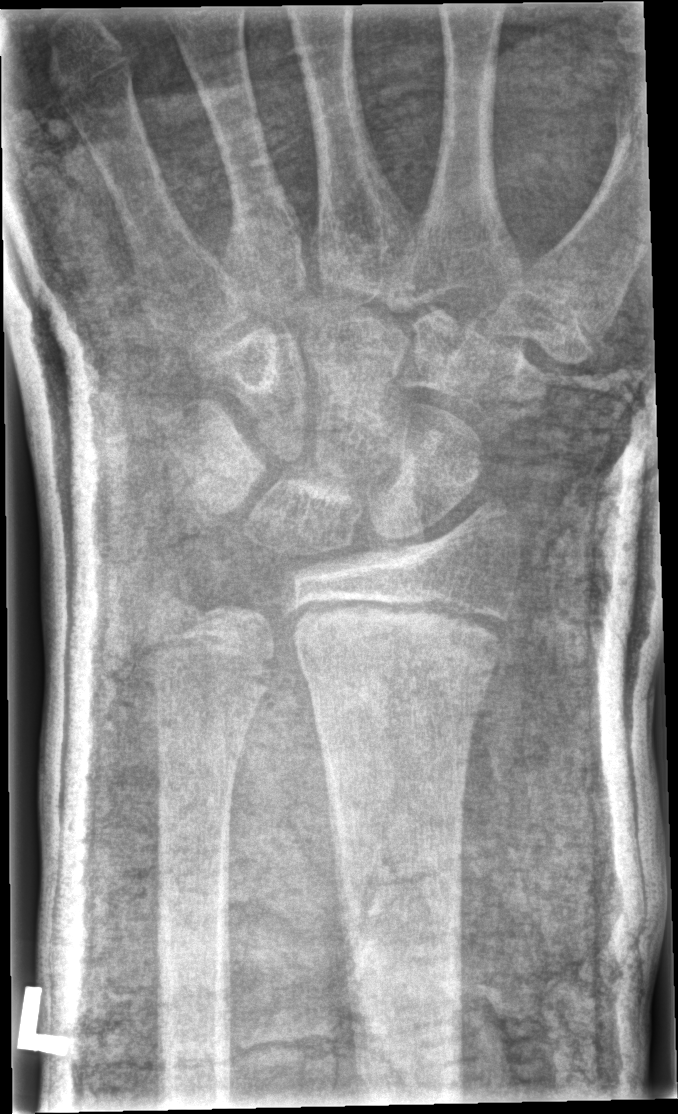

Frontal projection | left wrist plain film | 13.3-year-old boy | 678 x 1114 px
(bounding boxes in image-pixel xyxy)
Fx = 1 @ 292 653 492 728
AO classification = 23r-M/2.1